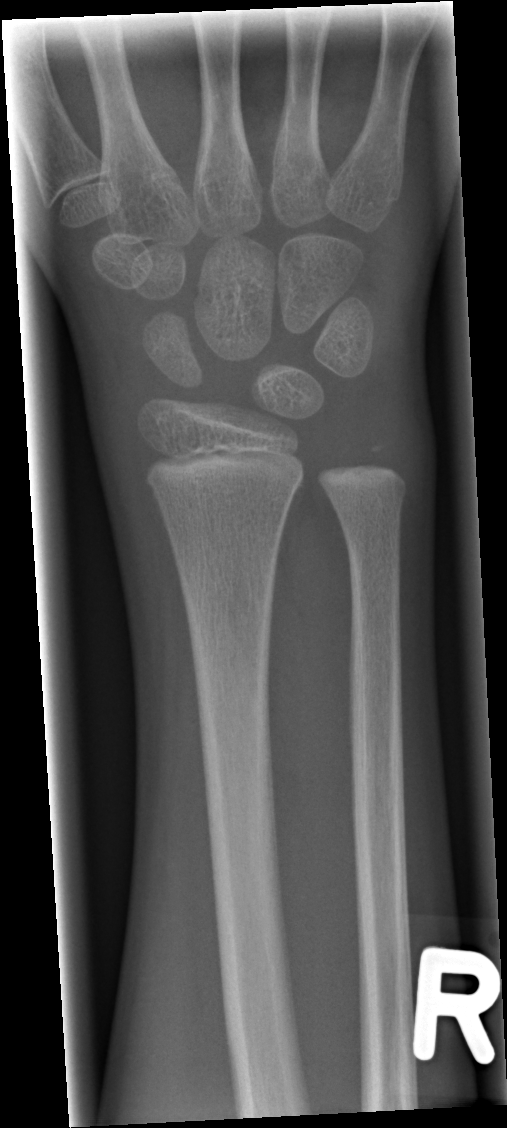
Right wrist XR · PA projection · age 6.7 y, boy · initial study · 507 x 1128 px
FINDINGS: (boxes as x1,y1,x2,y2 (top-left / bottom-right, pixel units)) No fracture labeled. Soft tissue abnormality identified at (77, 290, 169, 580).